Lat, Lt pediatric wrist radiograph, age 12.1 y, girl, 507 x 1040 px —
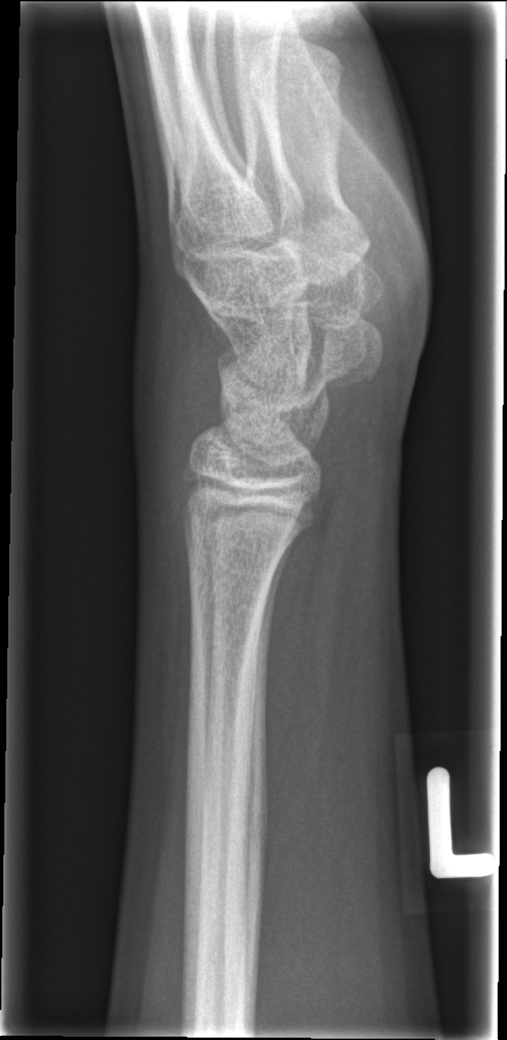
{
  "fracture": "none labeled"
}